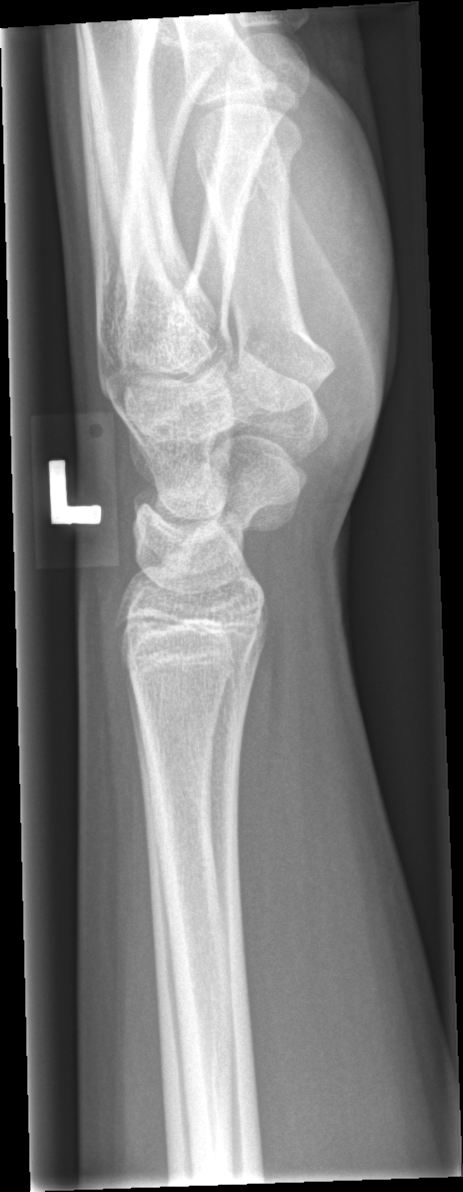
Lateral projection, Lt wrist X-ray, 14.4y F, initial study, 463 x 1192 px
No Fx annotated.